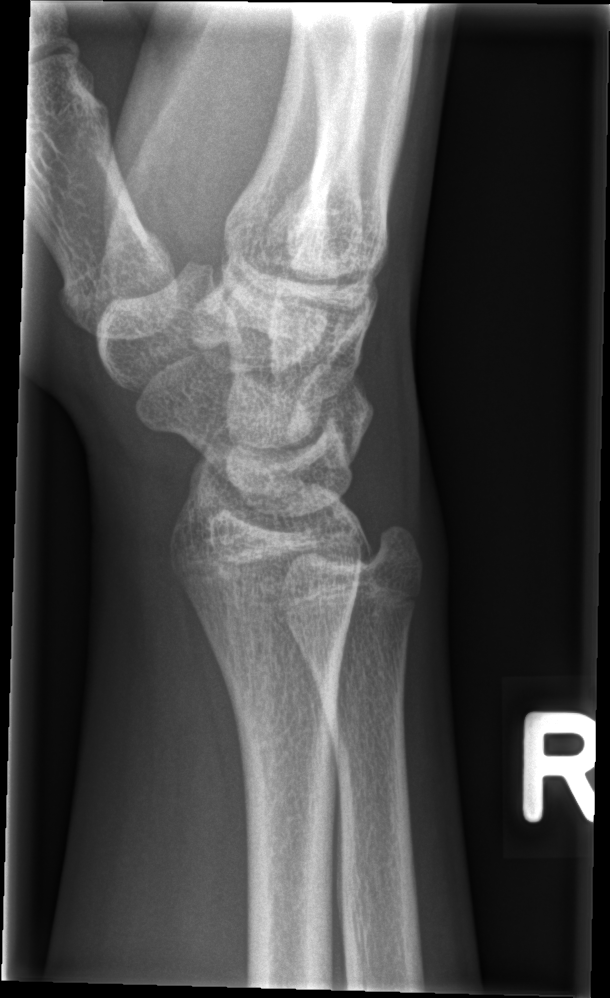
Lateral; right wrist pediatric wrist radiograph; 16.1y M; follow-up study
• Fracture: none labeled.